Left wrist plain radiograph of the wrist | lat projection | 13.2y M | presentation radiograph: 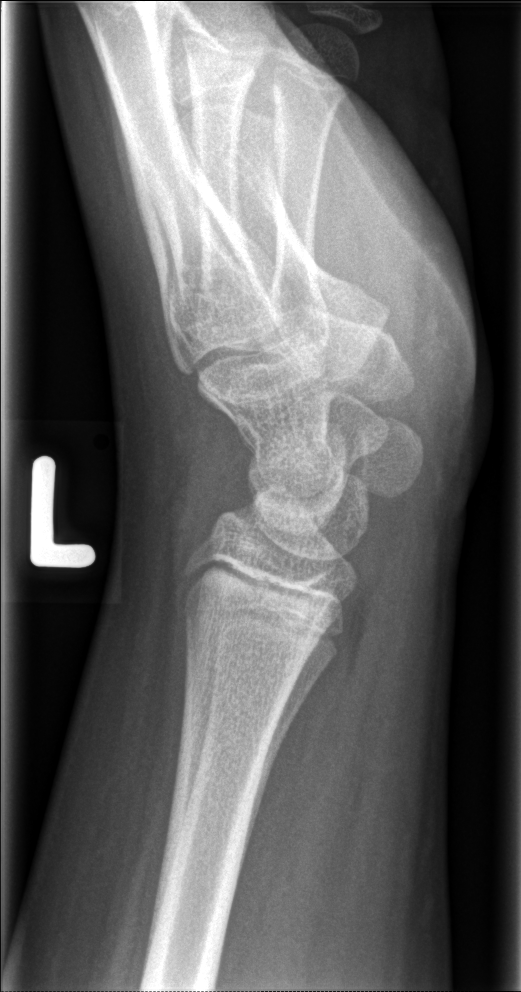
No Fx annotated.